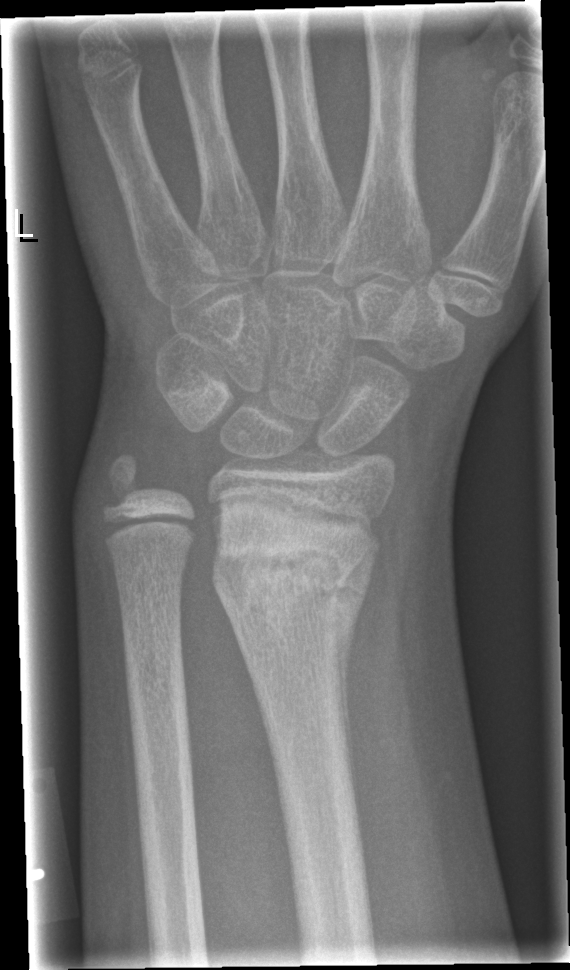

L pediatric wrist radiograph | frontal view | 570x970:
FINDINGS — Periosteal thickening: (left=330, top=530, right=381, bottom=806). Two bone fractures at (left=207, top=510, right=378, bottom=638); (left=94, top=450, right=152, bottom=514). Decreased bone density (osteopenia). Fracture classified AO/OTA 23r-M/3.1; 23u-E/7.